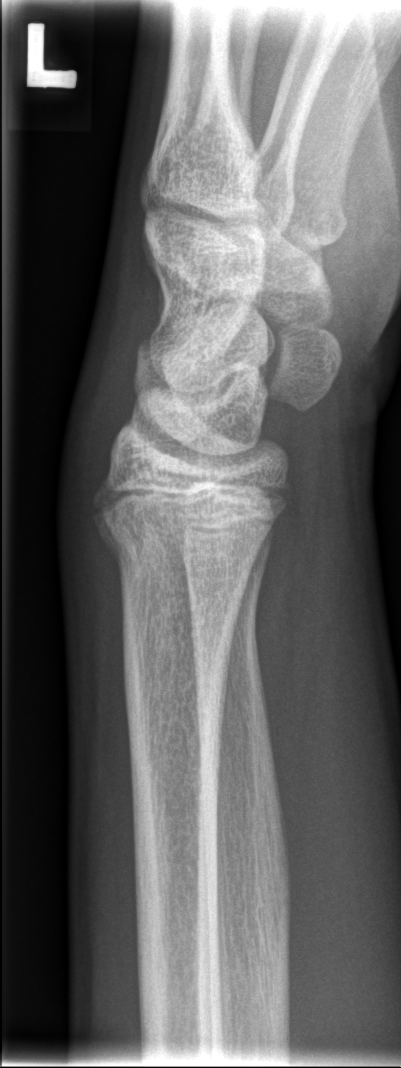
Left wrist plain film · lateral · pediatric patient (boy, age 15.6) · Siemens —
Pixel coordinates, top-left origin, xyxy. Fracture classified AO/OTA 23r-M/2.1. Fracture: (92, 503, 278, 579).